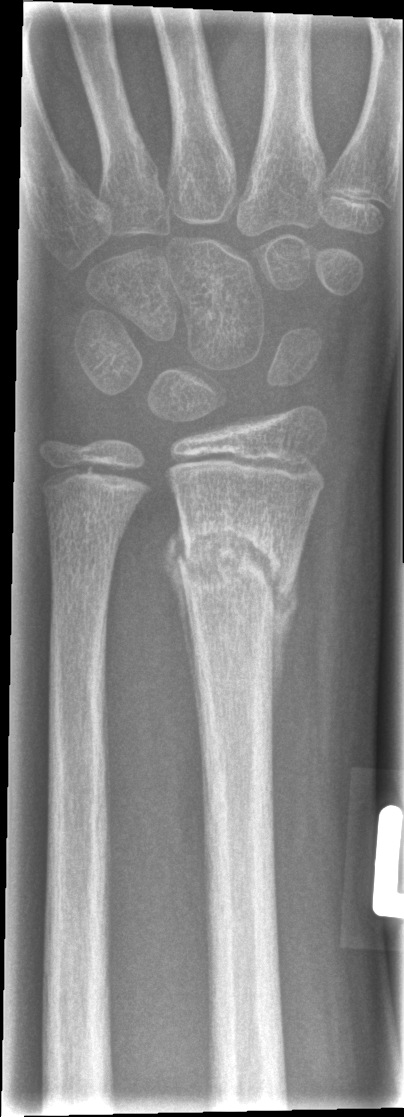 PA/AP projection · left wrist radiograph · follow-up · Siemens —
• Bounding boxes in image-pixel xyxy.
• Osteopenia.
• Bone fracture — 169,515,298,632.
• Periosteal reaction — 164,511,207,773
  264,534,305,758.
• Fracture classified AO/OTA 23r-M/3.1.